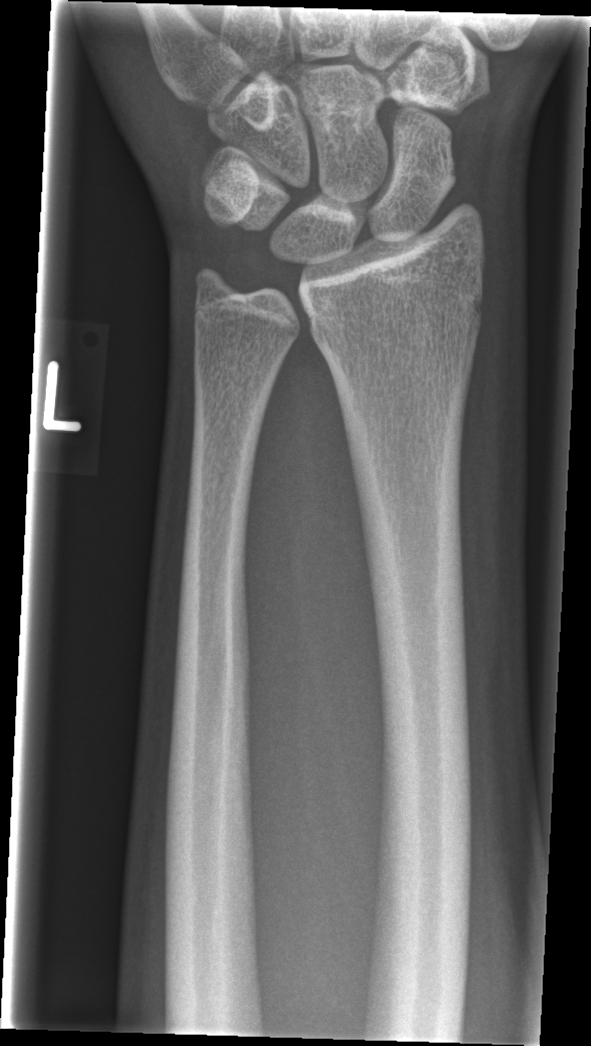 Left wrist XR; frontal projection; pediatric patient (female, age 16.8); 591 by 1046 pixels —
• No fracture annotation.